Right wrist radiograph, lat view, 474x957:

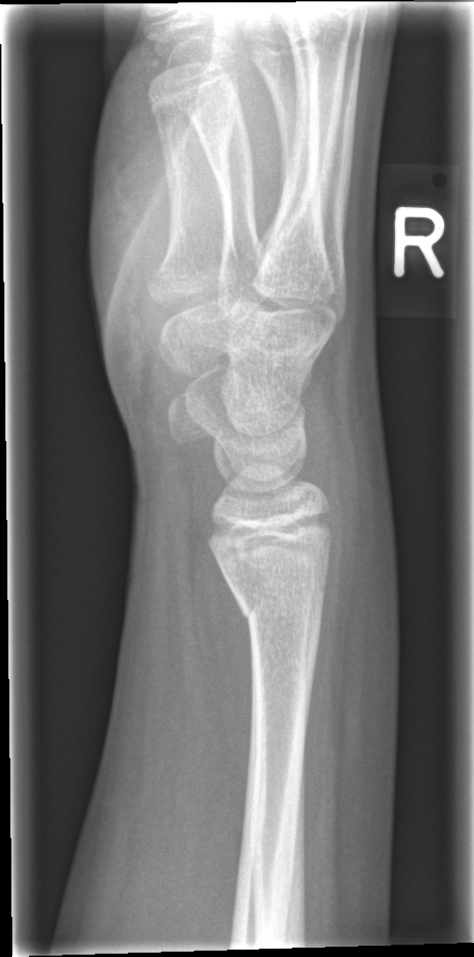

fracture: 1 @ bbox(231, 568, 330, 630)
softtissue: bbox(318, 431, 403, 716)
ao: 23r-M/2.1